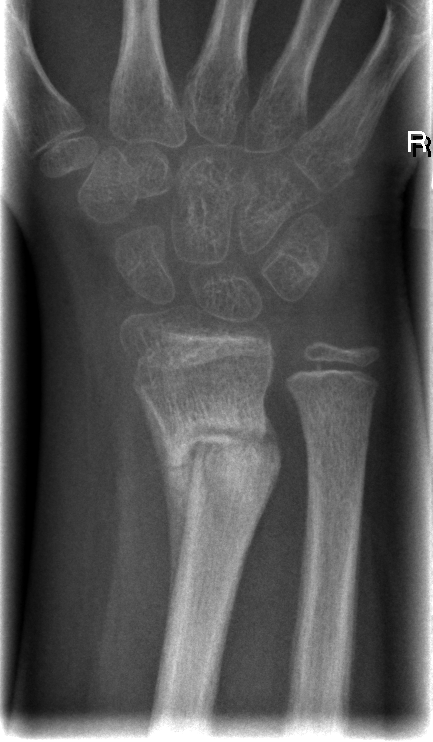 PA/AP · right pediatric wrist radiograph · pediatric patient (girl, age 7) · image size 433x742
FINDINGS: Reduced bone mineral density. Bone fracture: [x1=163, y1=409, x2=276, y2=488]. One periosteal new bone at [x1=133, y1=378, x2=200, y2=632]. Fracture classified AO/OTA 23r-M/3.1; 23u-M/2.1.